Rt pediatric wrist radiograph, posteroanterior view, female, 4.6 yo, 456 by 886 pixels —
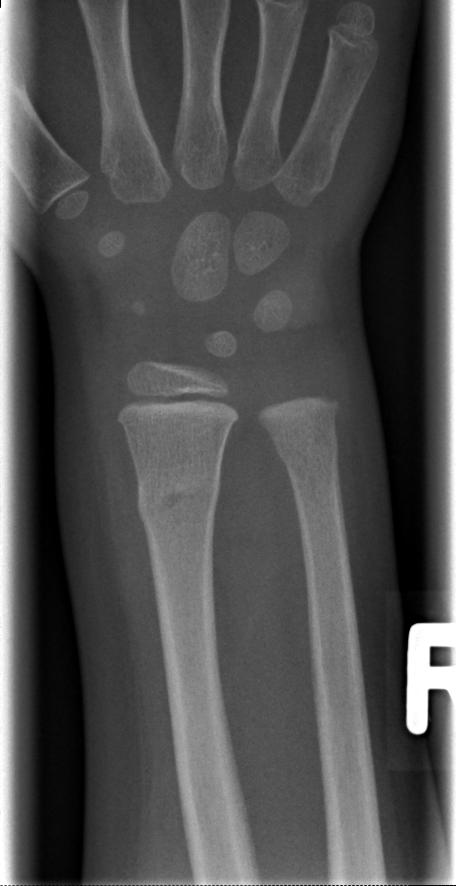
(pixel coordinates, top-left origin, xyxy)
Fx: 2 @ bbox(134, 457, 223, 528), bbox(270, 425, 341, 469)
AO classification: 23-M/2.1